Frontal projection; L wrist plain film; 10.4y M; acquired on Siemens. 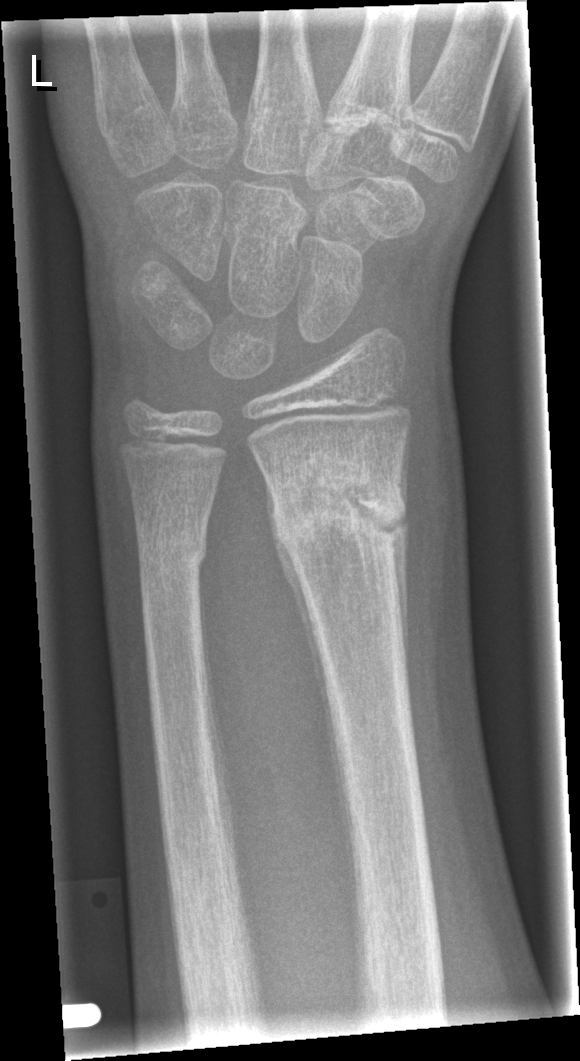

Findings: (boxes as x1,y1,x2,y2 (top-left / bottom-right, pixel units)) Two bone fractures at [x1=269, y1=454, x2=412, y2=569], [x1=132, y1=526, x2=209, y2=575]. Periosteal reaction — [x1=269, y1=519, x2=359, y2=946]; [x1=389, y1=525, x2=409, y2=674]; [x1=397, y1=443, x2=409, y2=510]. Osteopenia.